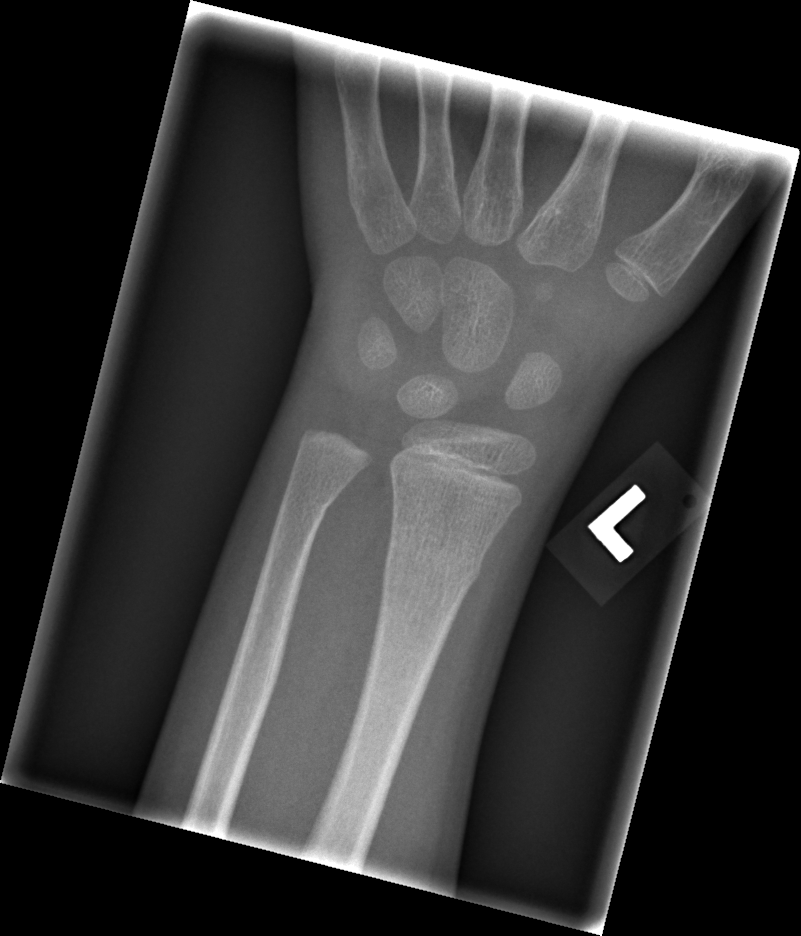 L wrist plain film | AP projection | presentation radiograph.
FINDINGS — (coordinates are [x1, y1, x2, y2] in image pixels) AO/OTA classification: 23-M/2.1. Two fractures at [x1=376, y1=533, x2=488, y2=603] [x1=277, y1=475, x2=339, y2=522].